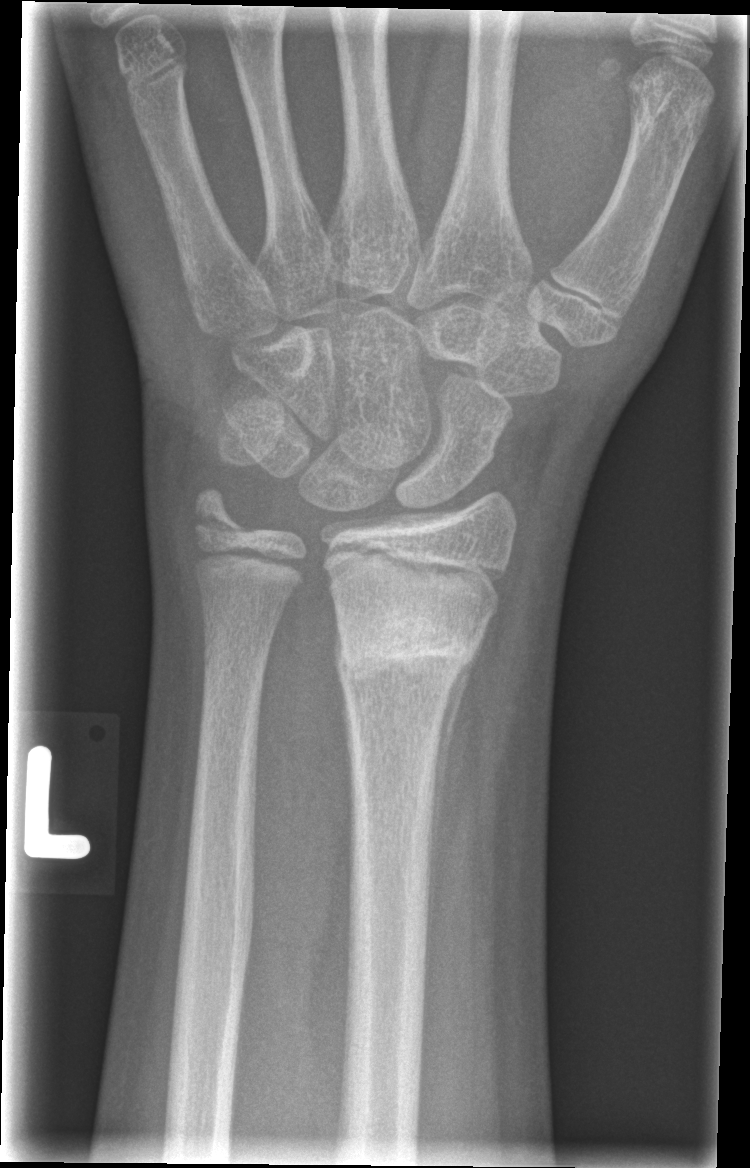
Frontal projection · left wrist X-ray · age 14.2 y, male · follow-up study · image 108.0 mm wide.
* AO code 23r-M/3.1; 23u-E/7.
* Reduced bone mineral density.
* Periosteal new bone identified at (left=424, top=612, right=495, bottom=973).
* Bone fractures — (left=331, top=589, right=483, bottom=705) (left=183, top=480, right=253, bottom=544).